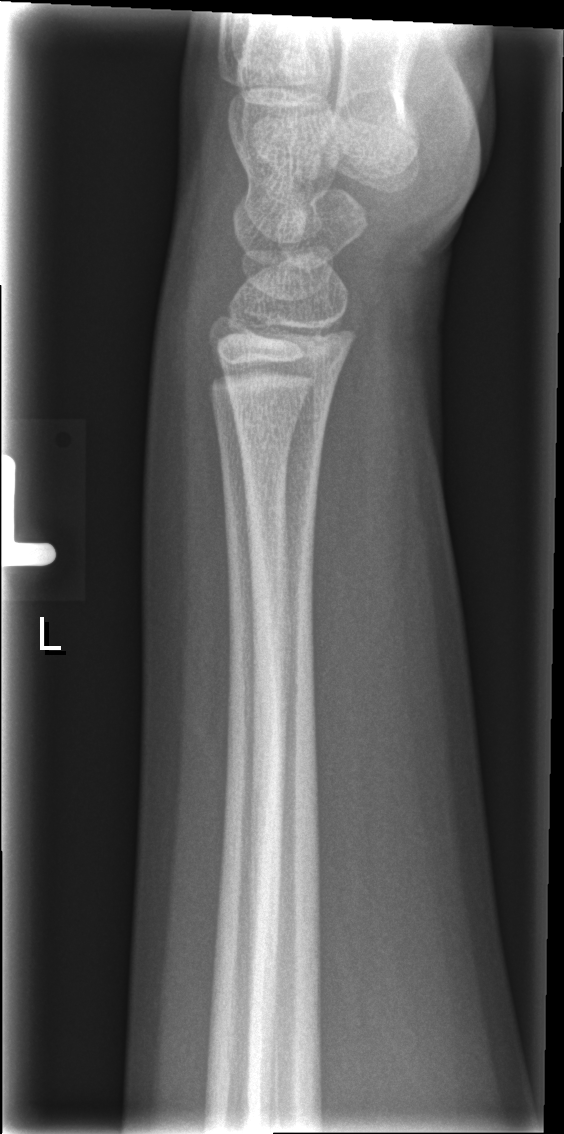 Lateral projection | left wrist radiograph | 10.8-year-old male | presentation radiograph | image size 564x1134:
Fracture: none labeled.